Lateral view, right wrist radiograph, 12.9-year-old girl, index exam 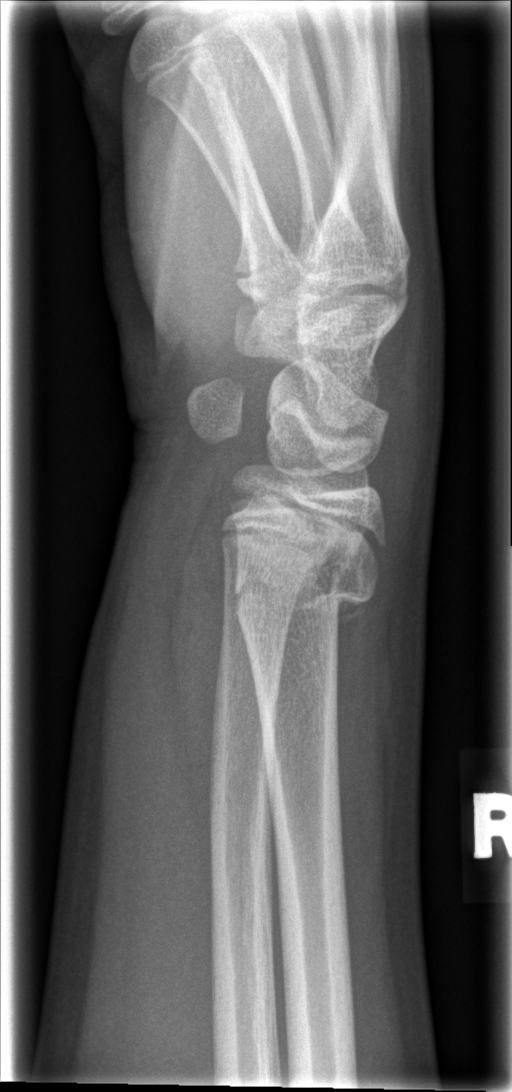
ao: 23r-M/3.1; 23u-M/2.1; 23u-E/7
pronatorsign: 1 @ (left=164, top=464, right=243, bottom=863)
fracture: 1 @ (left=229, top=563, right=379, bottom=638)